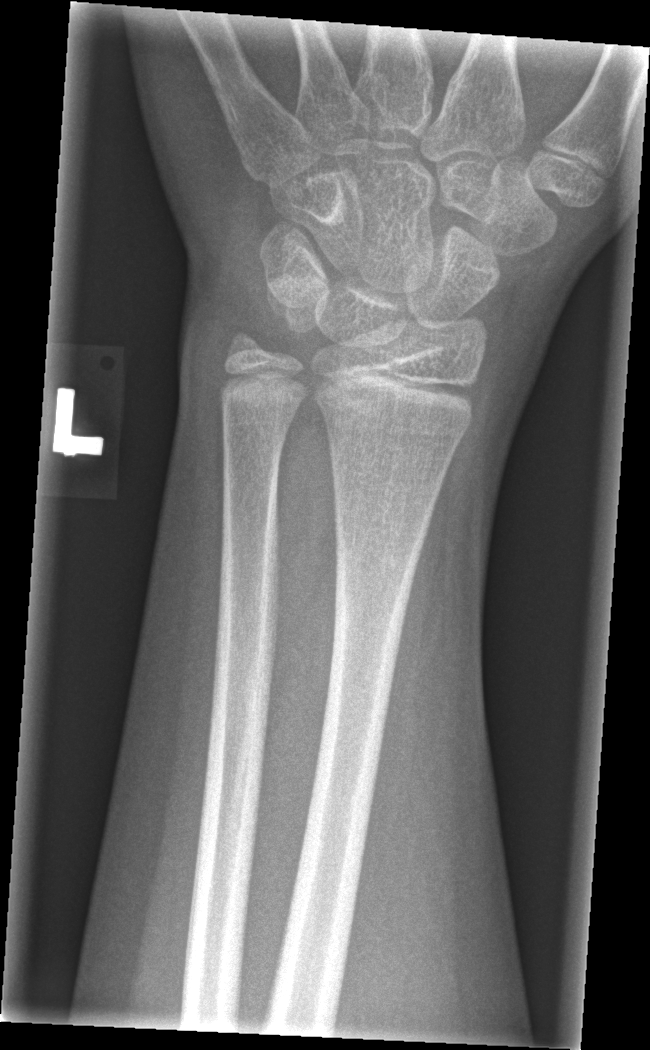

AP projection, Lt wrist X-ray, 9.6-year-old female, image width 93.6 mm:
fracture: none labeled